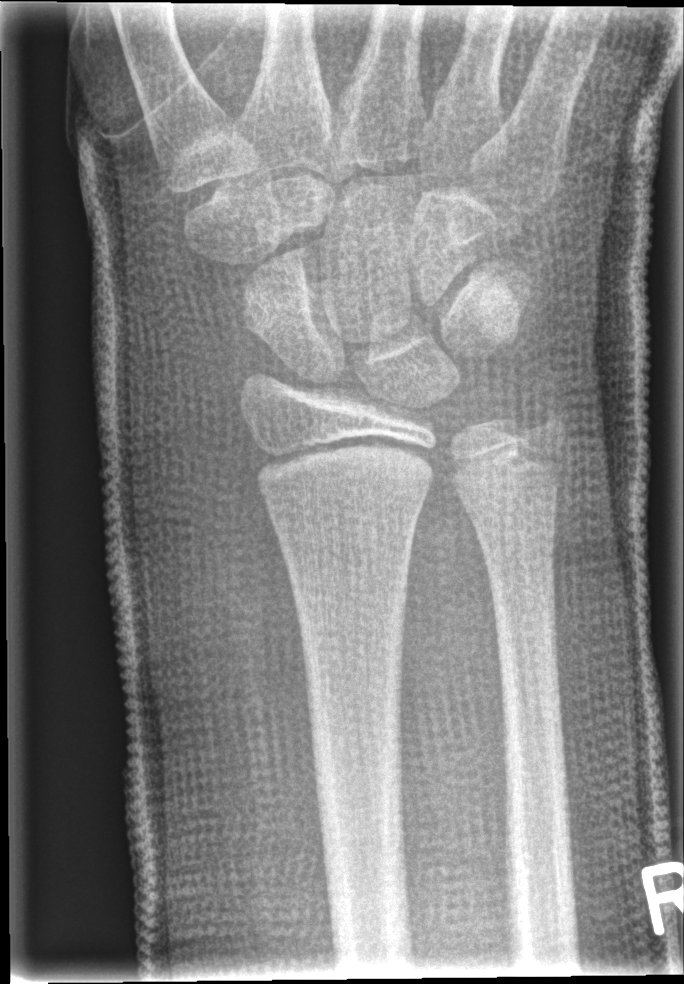 Rt plain radiograph of the wrist; posteroanterior projection; cast present —
AO/OTA = 23r-E/2.1
fracture = present but not clearly seen in this view